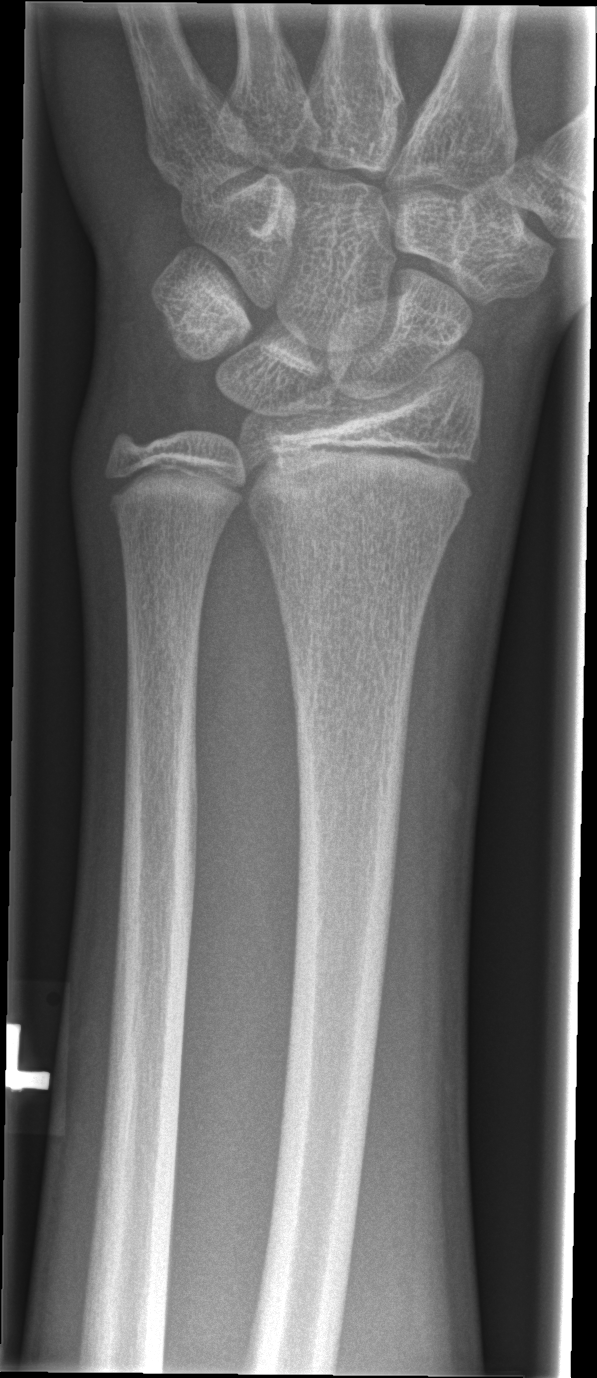

Lt wrist X-ray; AP; boy, 12.3 yo —
AO/OTA: 23r-M/2.1
Fx: (251, 494, 472, 551)